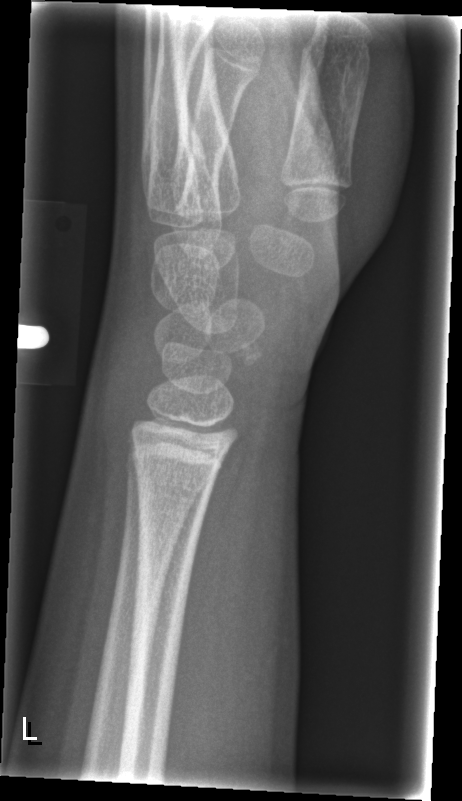 Lateral projection | Lt pediatric wrist radiograph | 6.4y F | presentation radiograph:
{"fracture": "none labeled"}